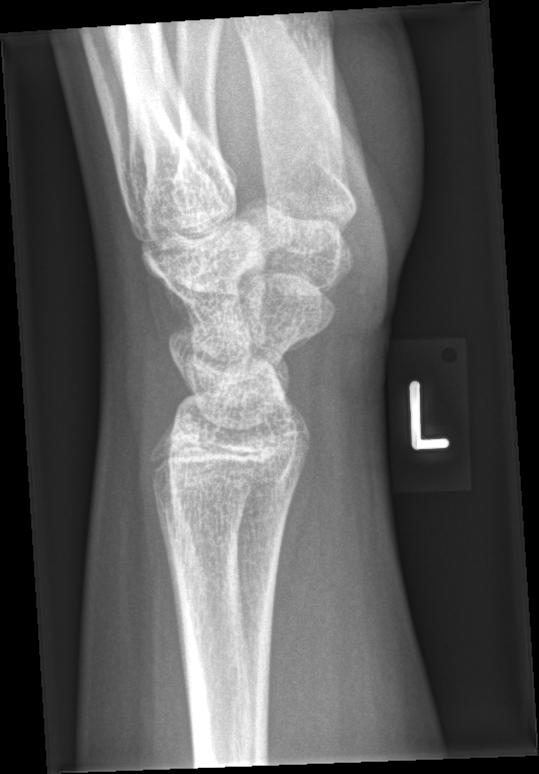 Lt wrist XR · lateral projection —
No fracture bounding box.